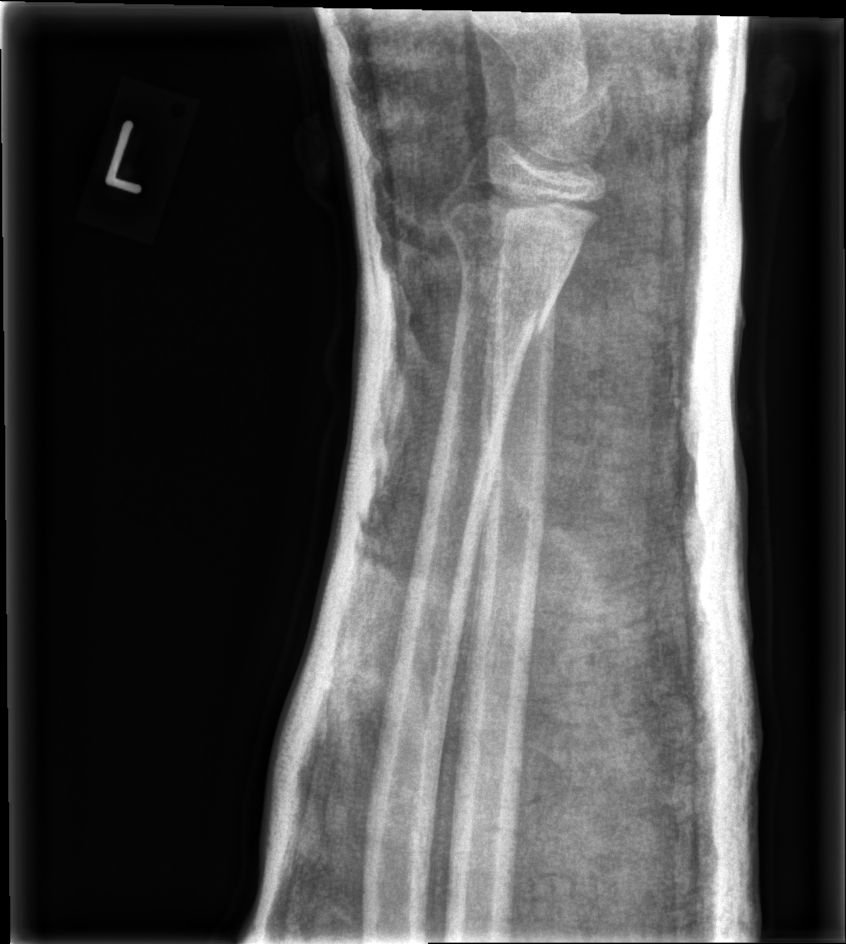
Lt wrist radiograph · lat · age 11.6 y, girl · imaged through cast —
{"fracture": "<451,227>-<563,343>", "ao": "23r-M/3.1; 23u-M/2.1"}